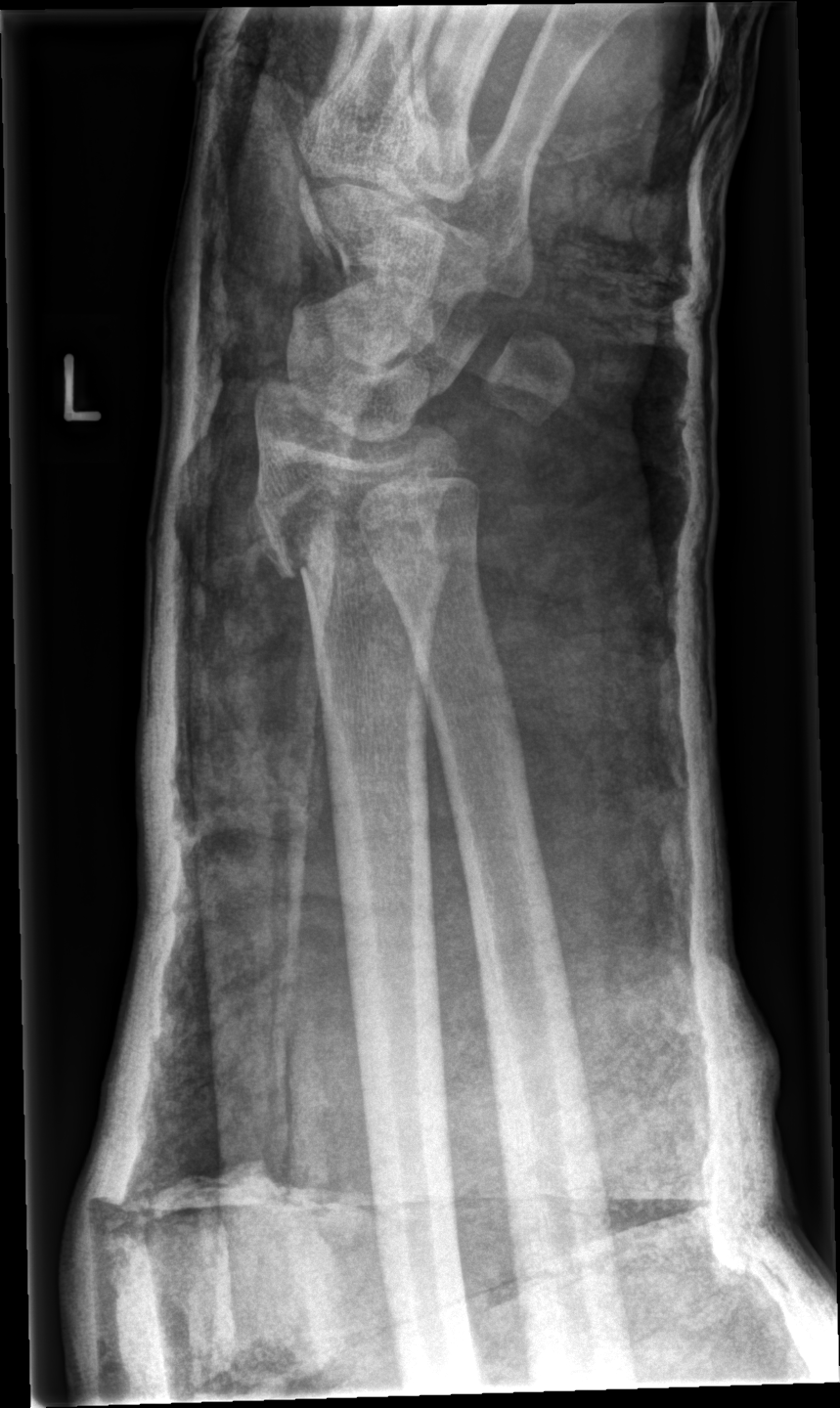

Lt wrist XR, lateral, follow-up study
bone fracture = 1 @ [244, 471, 462, 589]